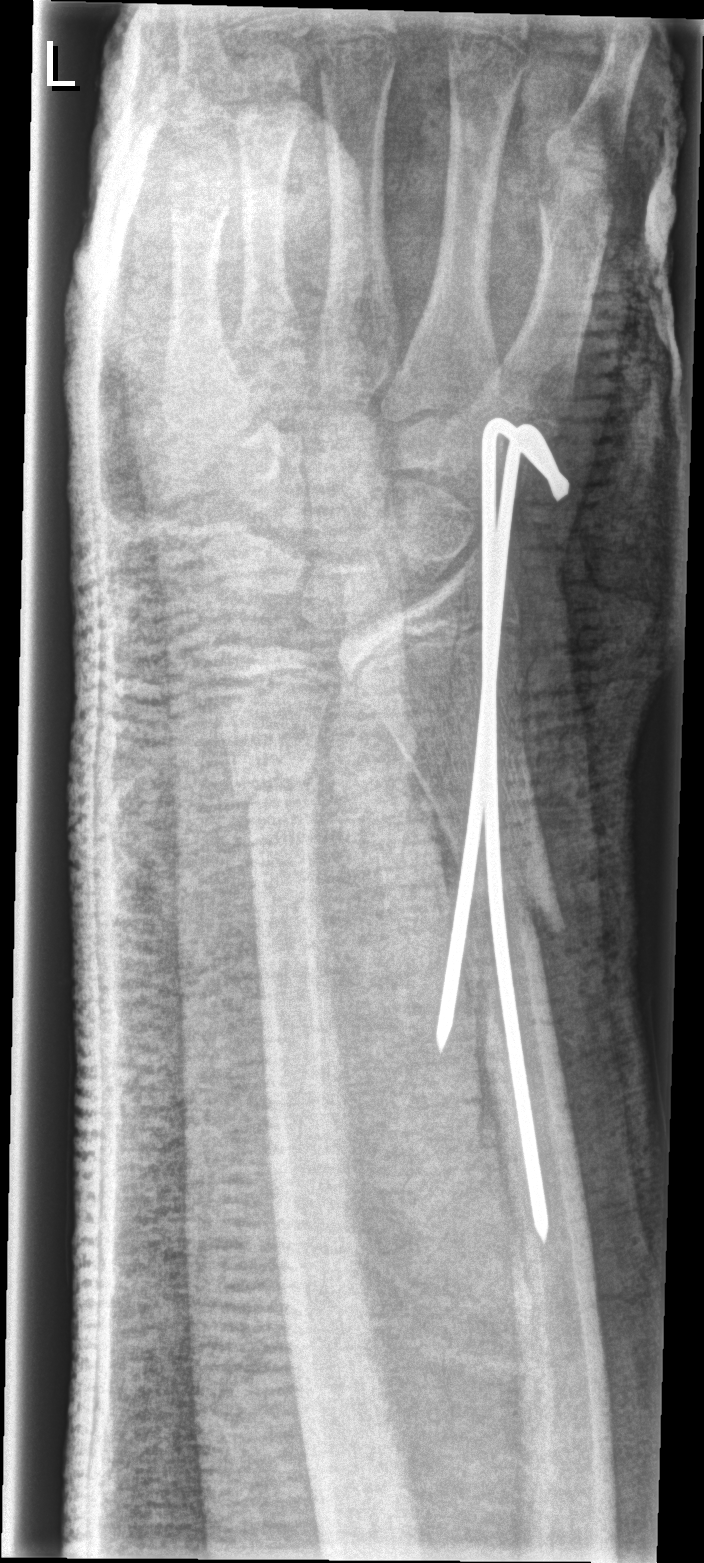

PA projection; left plain radiograph of the wrist; in cast; 101.4 mm image width.
Fracture: 2 @ bbox(443, 845, 571, 939); bbox(226, 752, 326, 815)
Metallic hardware: 1 @ bbox(430, 419, 572, 1245)
AO classification: 22r-D/5.1; 23u-M/2.1